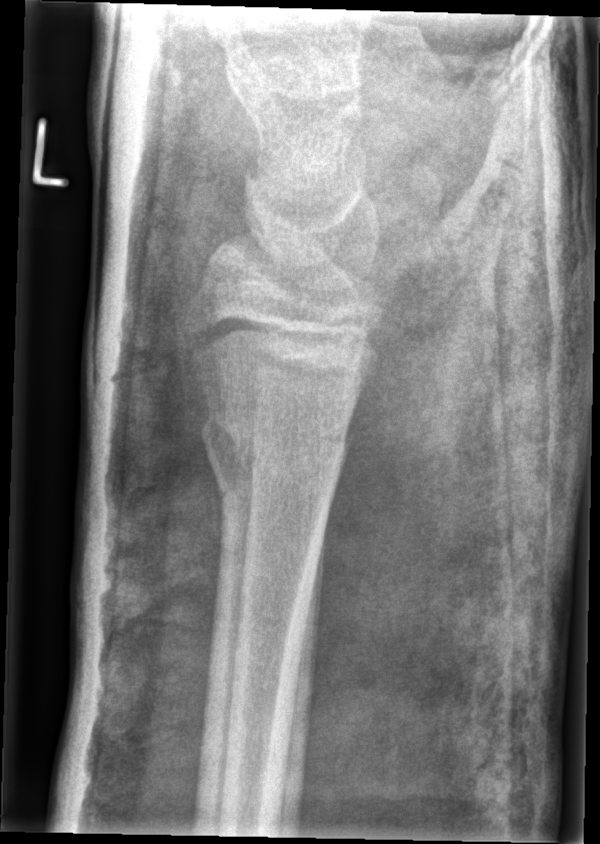 Lateral projection, Lt wrist X-ray, 600 x 844 px.
Fracture: bbox(195, 401, 357, 483).